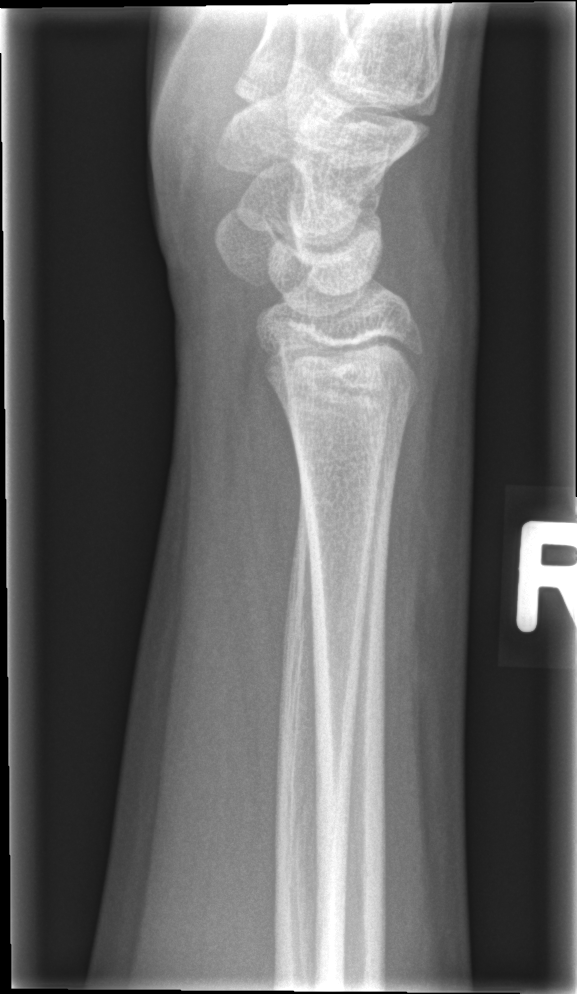

Lateral view, Rt plain radiograph of the wrist, 12.8y F, index exam, 83.1 mm image width
- No fracture labeled.